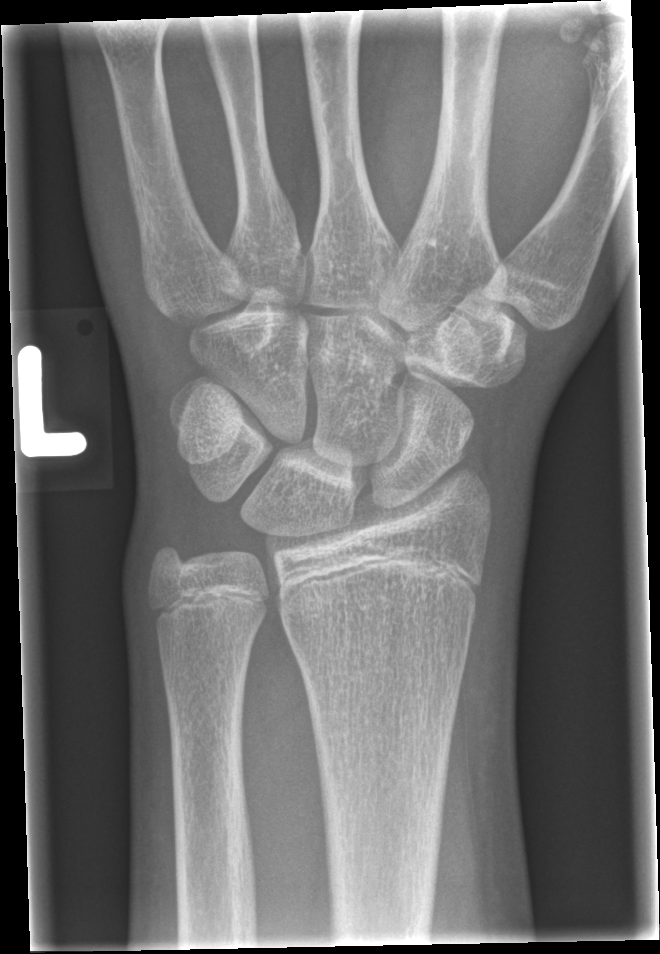 AP projection; L wrist XR; age 15.6 y, female
{
  "fracture": "none labeled"
}